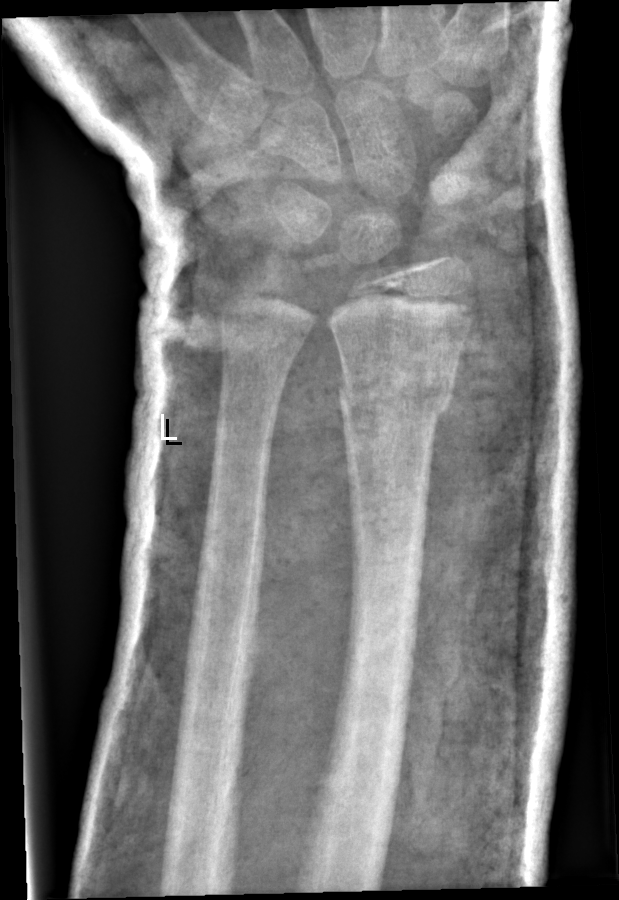

L wrist plain film; PA view; pediatric patient (female, age 6.9); follow-up study; cast in situ.
* One Fx at <336,357>-<459,427>.
* Fracture classified AO/OTA 23-M/3.1.